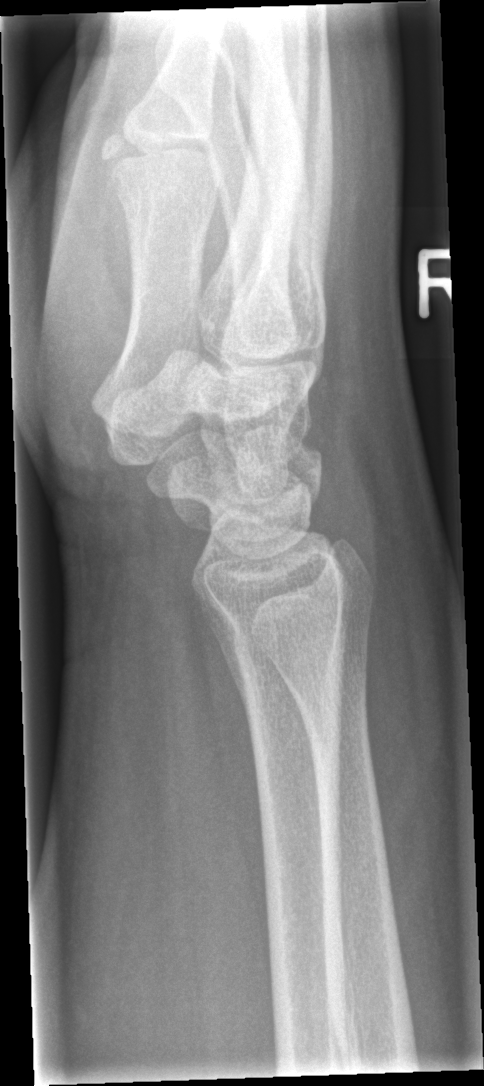

Lat view, right wrist pediatric wrist radiograph —
{
  "fracture": "none labeled"
}